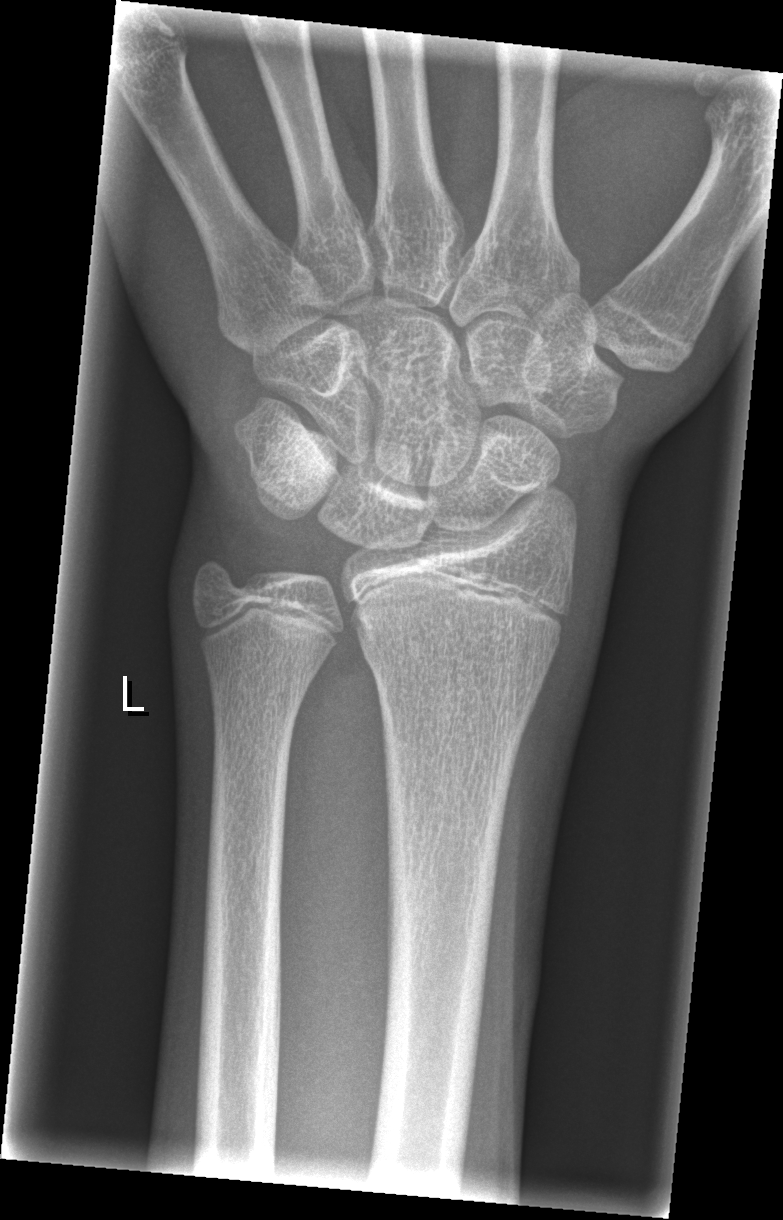
Left wrist plain film | PA/AP view | 14.2y M
No Fx annotated.